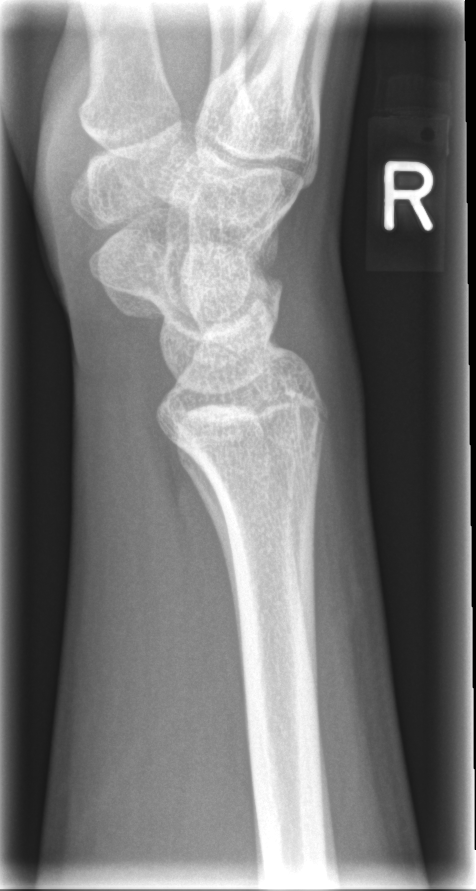 Lateral projection, right plain radiograph of the wrist, Siemens:
Fracture: none labeled